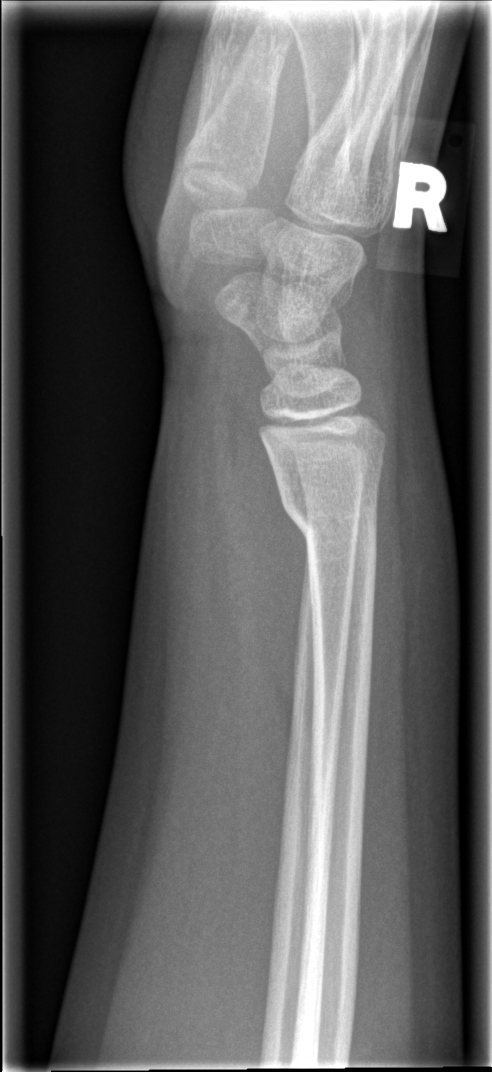
Lat view, R wrist plain film.
  fracture: (276, 484, 383, 557)
  pronatorsign: (202, 327, 313, 786)